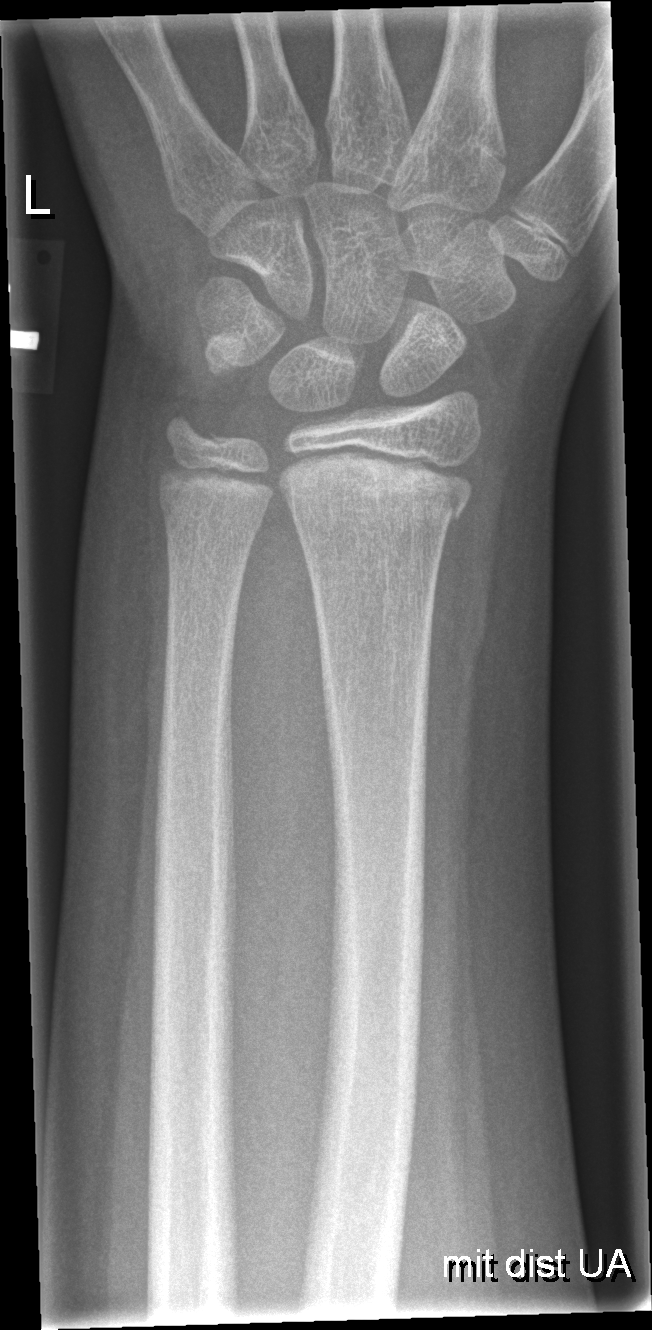

Left wrist plain radiograph of the wrist | frontal view | pediatric patient (male, age 10.1) | 652 by 1330 pixels —
(pixel coordinates, top-left origin, xyxy)
Q: Is there a fracture?
A: Fx: <275,446>-<479,535>, <153,478>-<271,546>, <158,406>-<237,461>